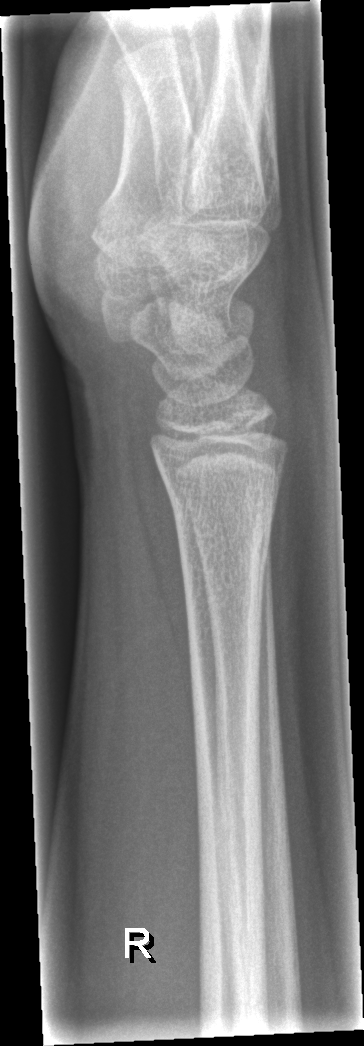
Lat; Rt wrist plain film:
  fracture: bbox(174, 471, 287, 567)
  ao: 23r-M/2.1